Lat projection, Rt wrist plain film, pediatric patient (female, age 16.7), initial study

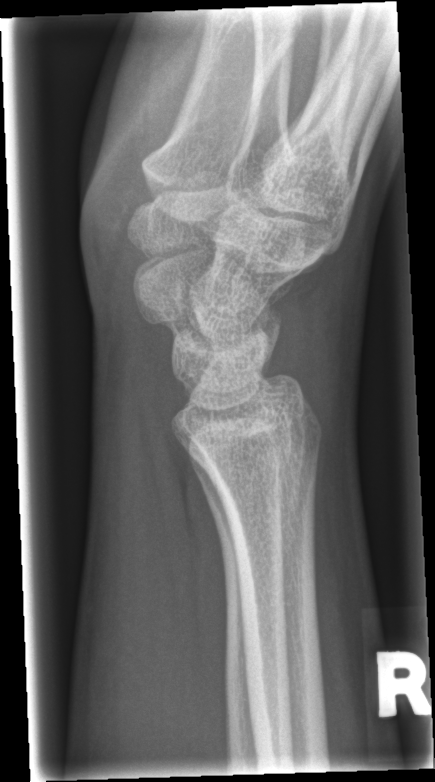

fracture: none labeled